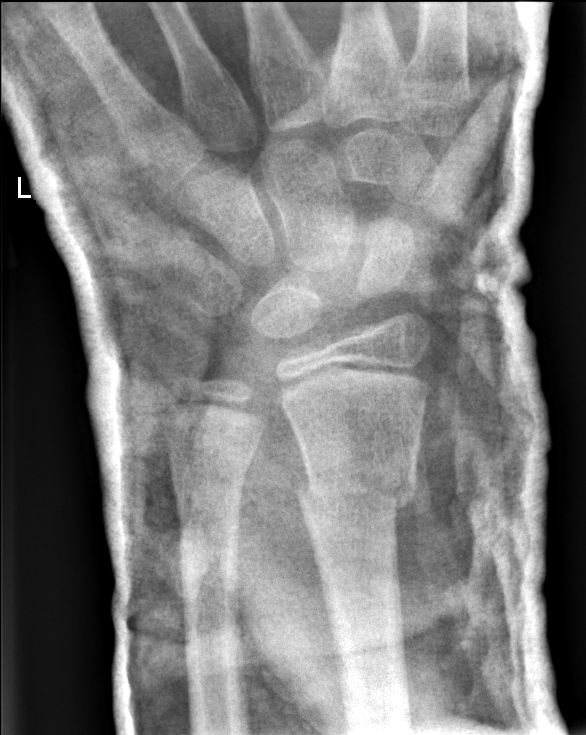

L wrist radiograph, PA/AP, subsequent exam, in cast:
FINDINGS — Fx — [288, 454, 421, 523]. Fracture classified AO/OTA 23r-M/3.1.